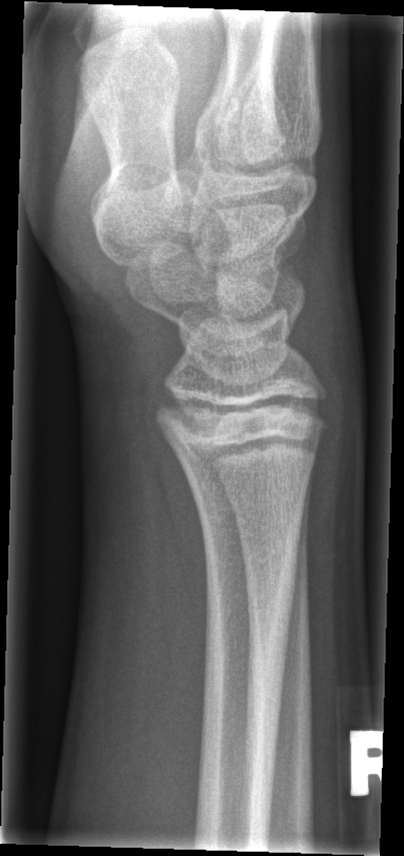
Lateral view; Rt wrist plain film; Siemens; image size 404x856:
  ao: 23r-E/1
  fracture: 150,375,332,464